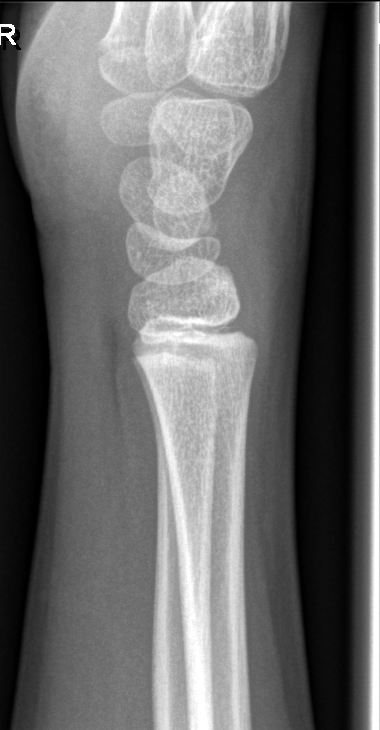

Lat projection; right wrist pediatric wrist radiograph; initial study —
Q: Locate any fractures.
A: No Fx annotated